Lt wrist radiograph · lateral projection.
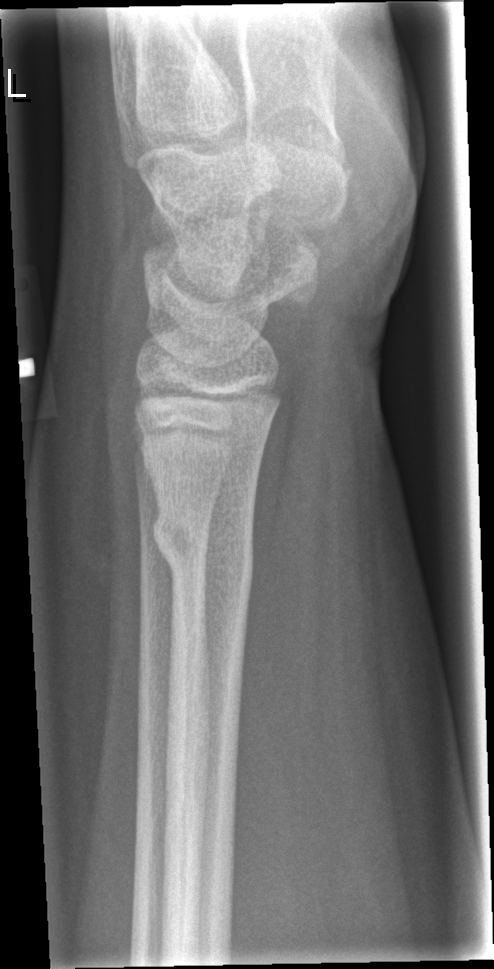 (bounding boxes in image-pixel xyxy)
AO classification: 23r-M/2.1
bone fracture: 148 501 257 599